Lat · Lt wrist XR · 10.5y M · 400x1042 —

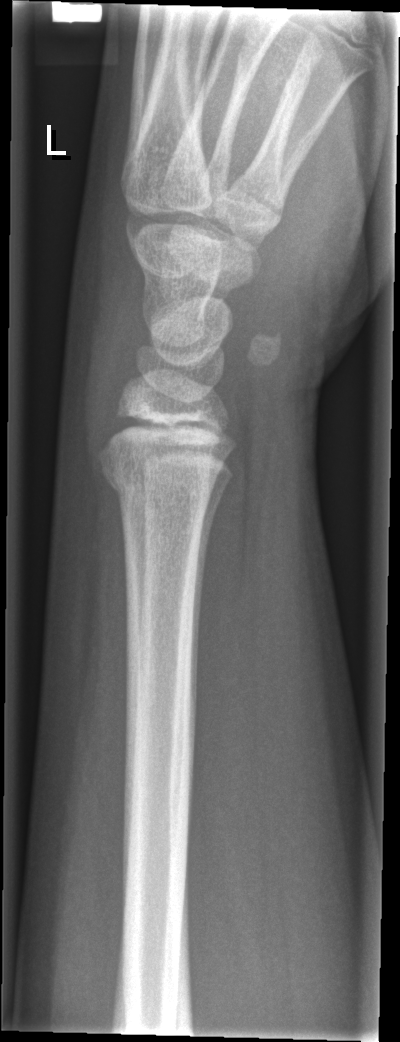

Bone fracture = (100, 462, 227, 514)